Lat projection | left wrist XR | pediatric patient (boy, age 6.5) | subsequent exam | cast present.
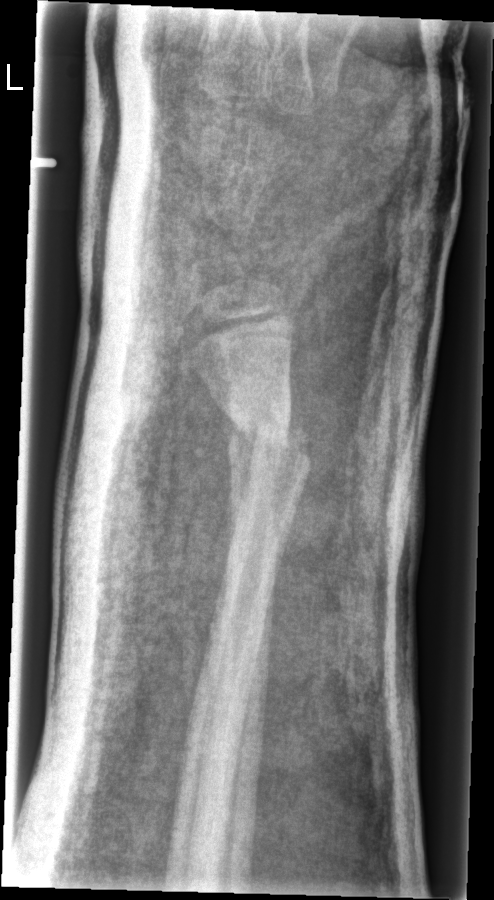 Bounding boxes in image-pixel xyxy. Fracture: <214,404>-<319,493>. Fracture classified AO/OTA 23-M/3.1.